Lt wrist XR · lat projection · 6.2-year-old boy · 60.3 mm image width 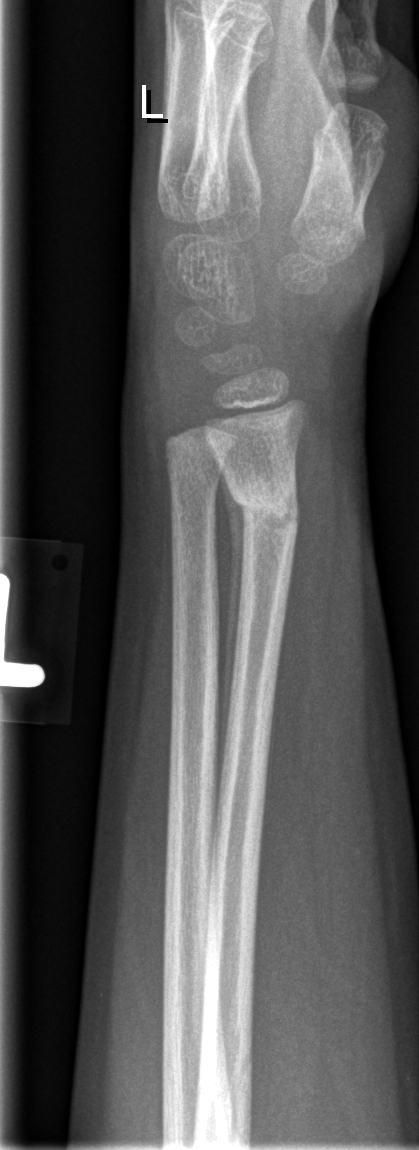 (coordinates are [x1, y1, x2, y2] in image pixels)
Q: What is the AO/OTA classification?
A: Fracture classified AO/OTA 23r-M/3.1; 23u-M/2.1
Q: Any periosteal thickening?
A: One periosteal reaction at 210 445 248 791
Q: Bone density?
A: Osteopenia
Q: Is there a fracture?
A: Bone fracture: 228 469 306 545